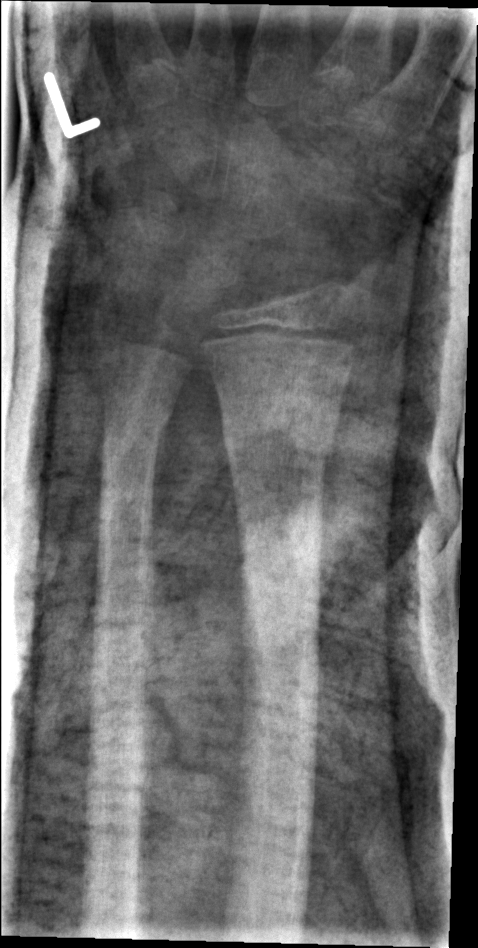
AP projection, left wrist plain radiograph of the wrist, 478 x 948 px
{
  "fracture": "(left=218, top=382, right=344, bottom=476); (left=97, top=396, right=179, bottom=458)",
  "ao": "23-M/3.1"
}